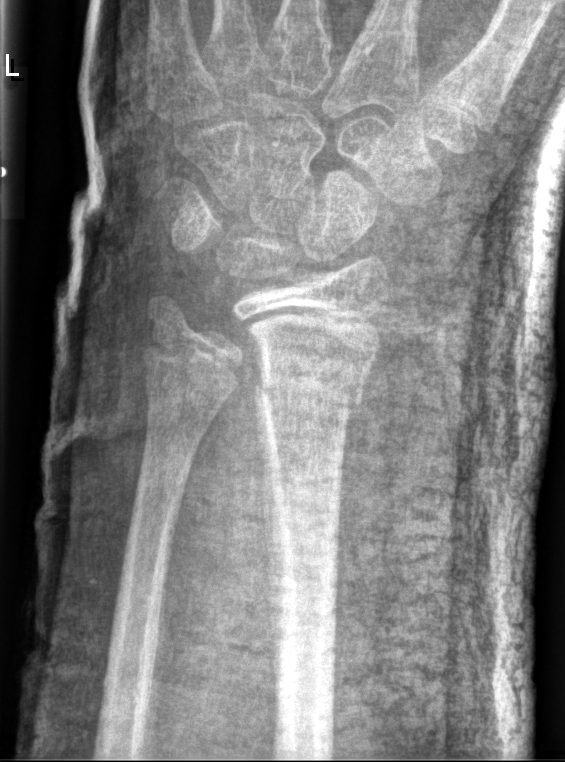
Frontal projection · Lt wrist radiograph · girl, 10.2 yo · cast in situ
Bone fracture: [252, 360, 367, 415]
AO/OTA: 23r-M/3.1; 23u-M/2.1